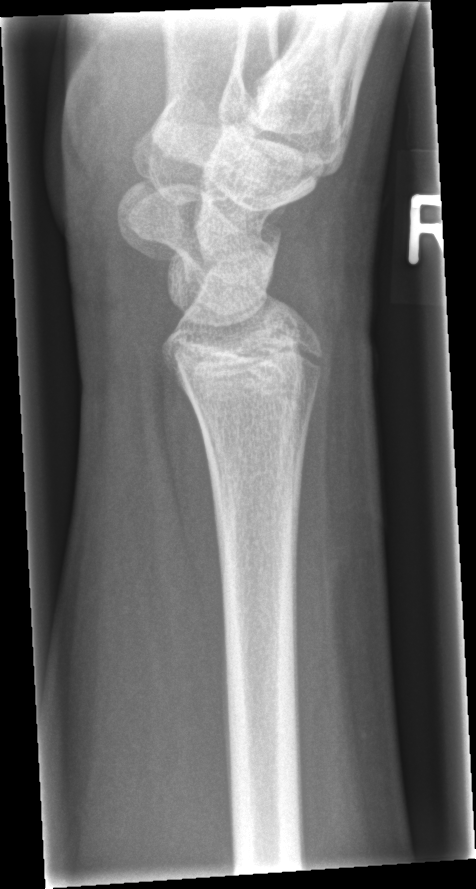 Right wrist X-ray · lat · 14.8-year-old girl.
Q: Any fracture seen?
A: No fracture labeled